L wrist X-ray; Siemens; image 87.4 mm wide; image size 607x1326 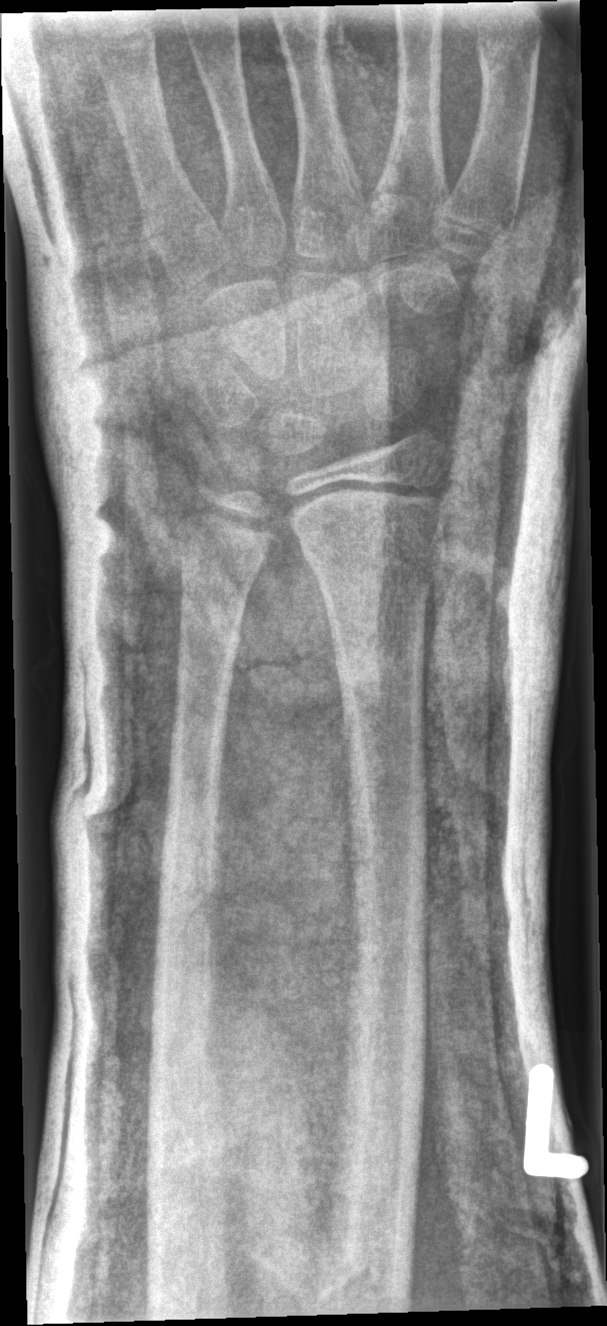
AO code 23r-M/2.1. One fracture at 294,530,443,576.